Left wrist plain film; lateral view; pediatric patient (male, age 14.6); equivocal findings — 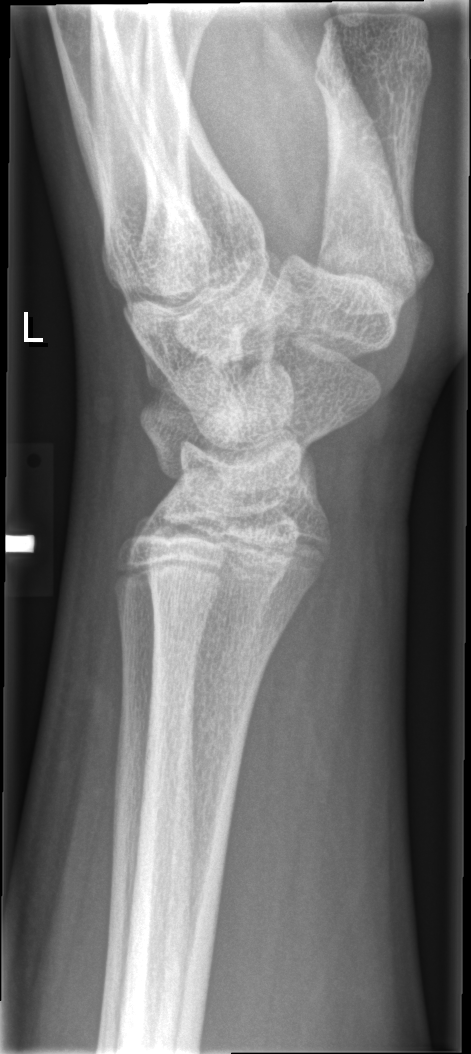 FINDINGS: Fx: present but not clearly seen in this view. AO code 23r-M/2.1.